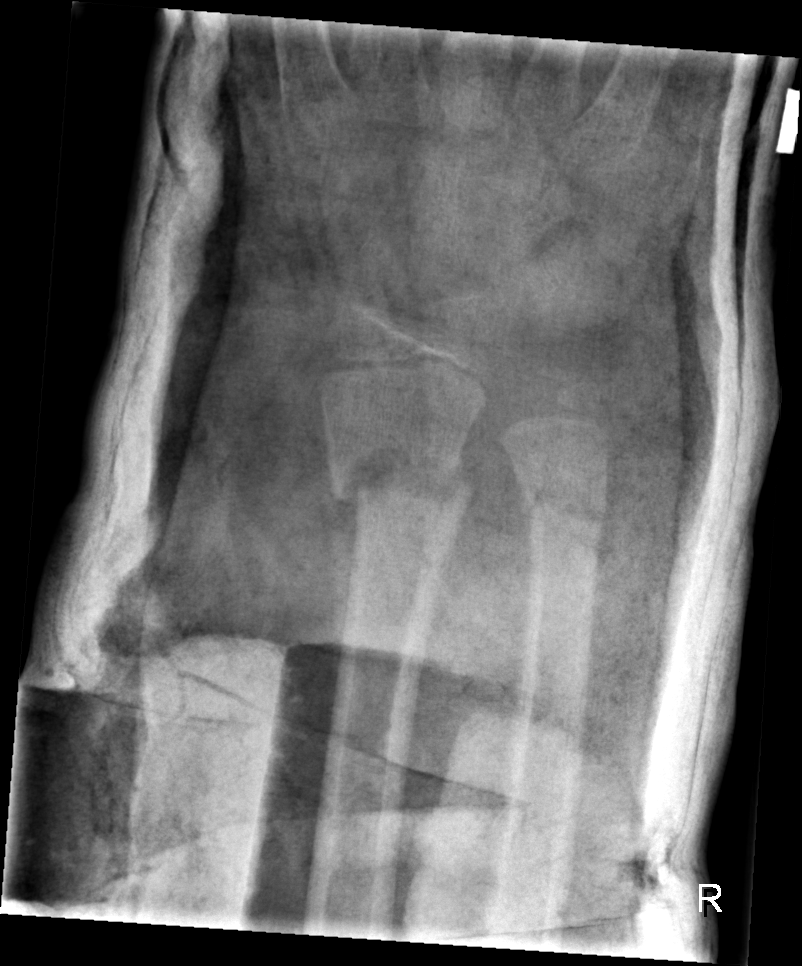

Right wrist XR, PA/AP view
fracture: 326 424 478 535
  515 469 611 550
ao: 23r-M/3.1; 23u-M/2.1